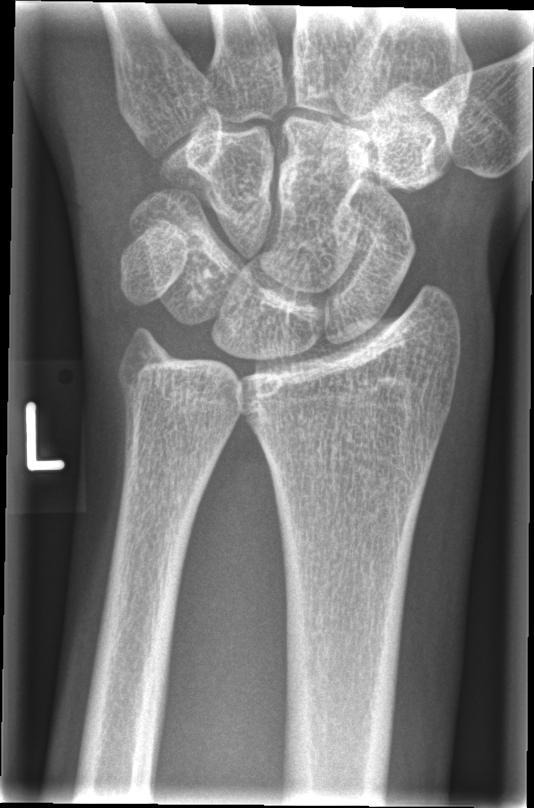 Frontal projection; left pediatric wrist radiograph; 17.7-year-old male:
Fracture: none labeled.